Posteroanterior view · Lt wrist XR · imaged through cast

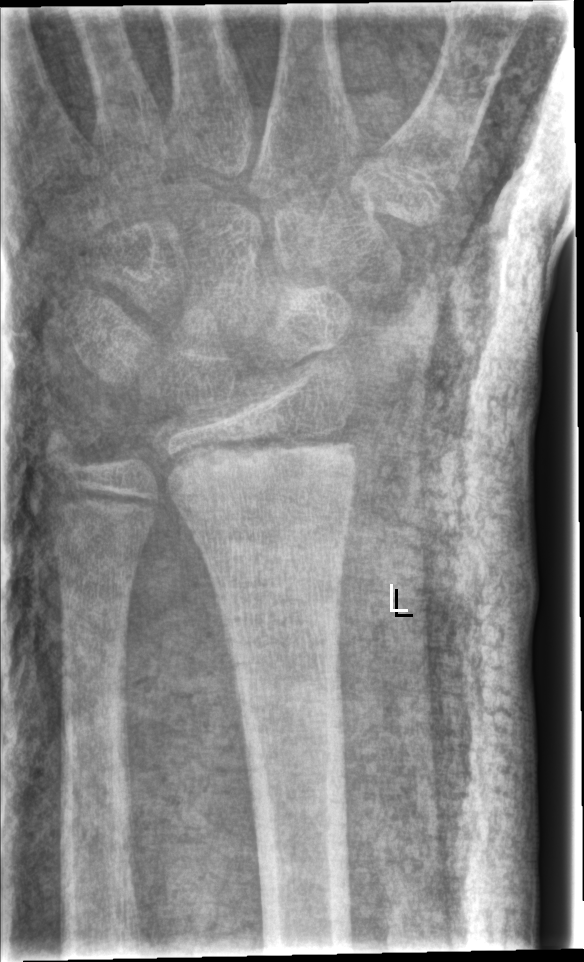 - Bone fractures — <156,420>-<366,509>, <36,423>-<86,482>.